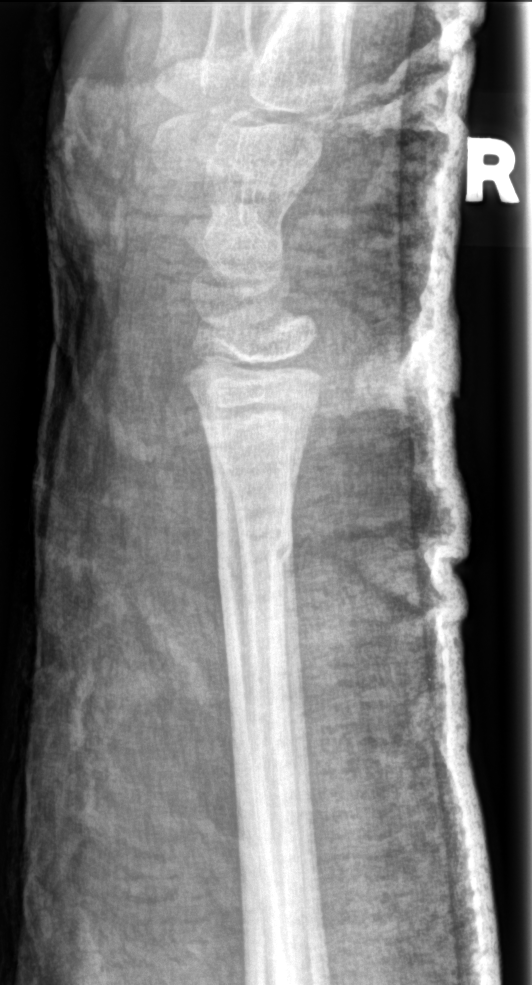
Lat; Rt wrist XR; pediatric patient (boy, age 7.9); follow-up study; imaged through cast —
Fx = 214,516,297,587